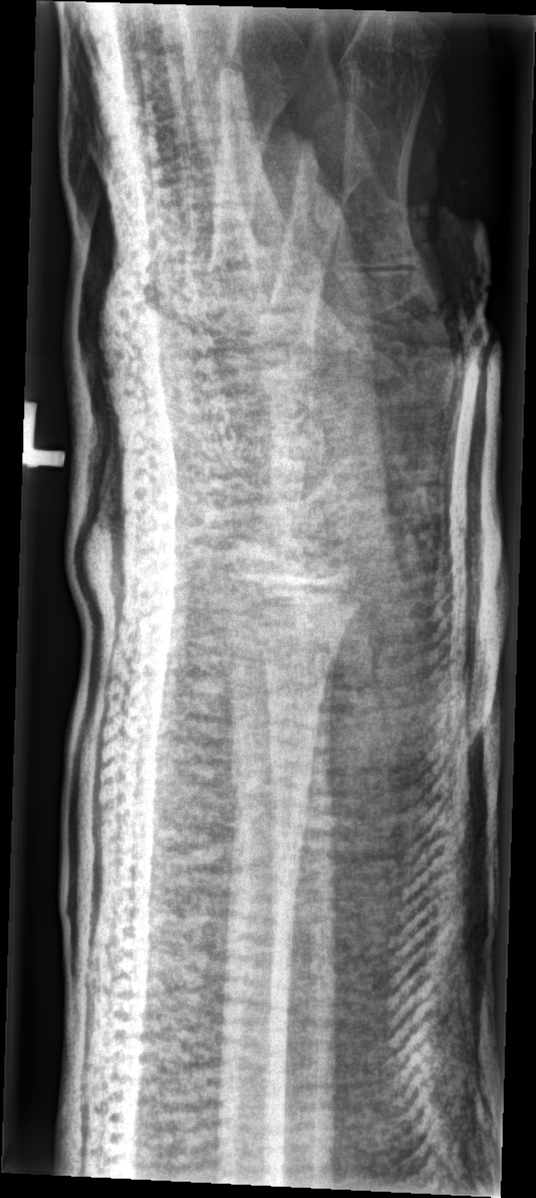 Lateral projection | Lt wrist XR | 11.5-year-old boy.
Bone fracture: none labeled